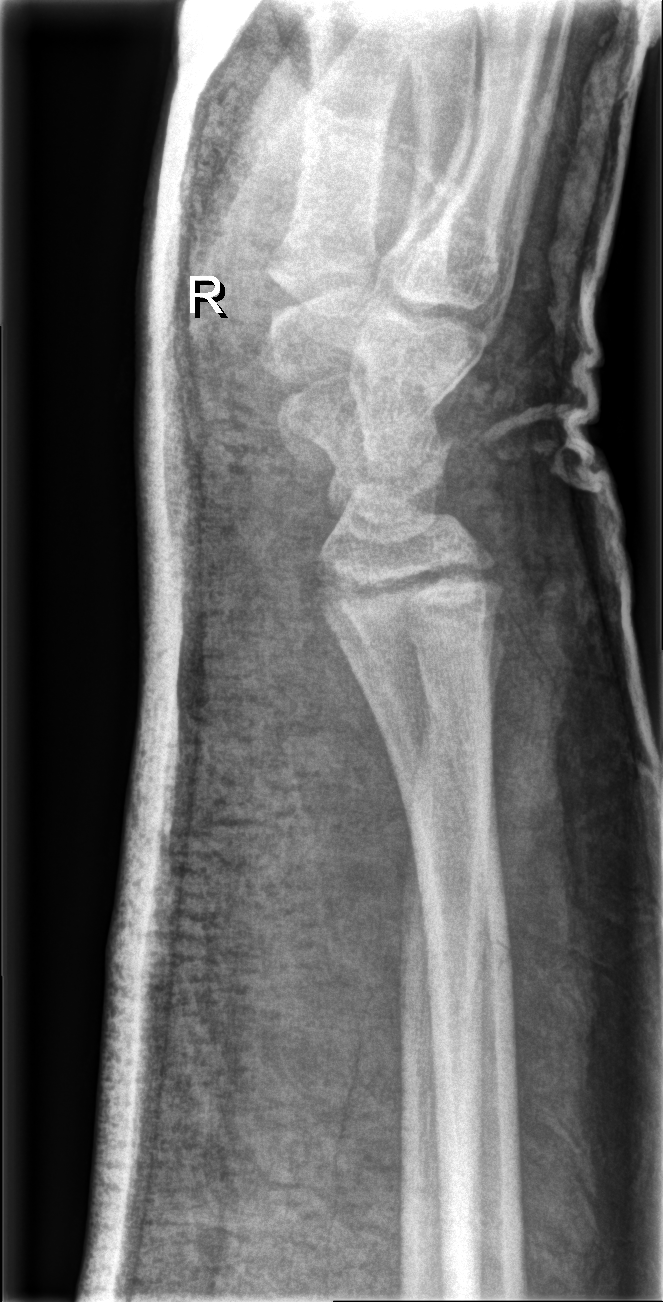
Right wrist XR | lateral | 13.3-year-old male | in cast | detector: Siemens
Findings: (bounding boxes in image-pixel xyxy) One bone fracture at <422,916>-<518,1019>. Fracture classified AO/OTA 22r-D/2.1.